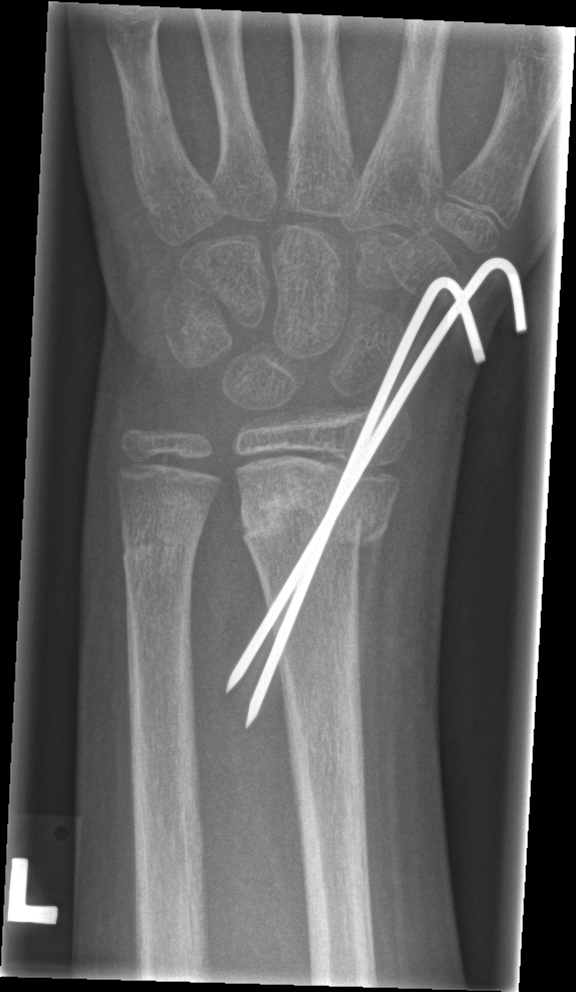 Left plain radiograph of the wrist | frontal projection.
  fracture: 2 @ (239, 473, 397, 558); (114, 520, 207, 574)
  metal: 1 @ (224, 255, 526, 730)
  osteopenia: present